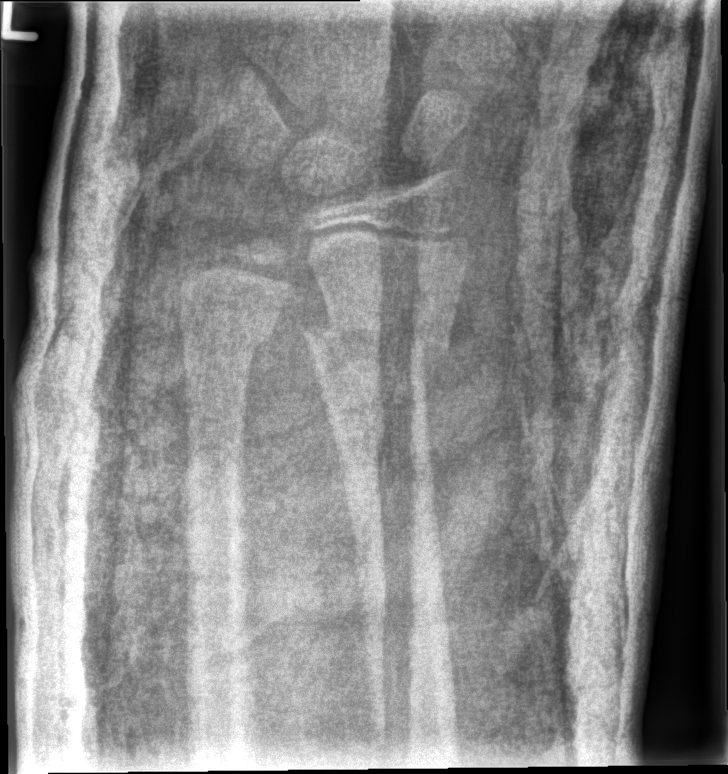

AP projection; Lt wrist X-ray; age 9.8 y, male; follow-up.
Fx: 2 @ [297, 308, 457, 369] [173, 299, 280, 367]